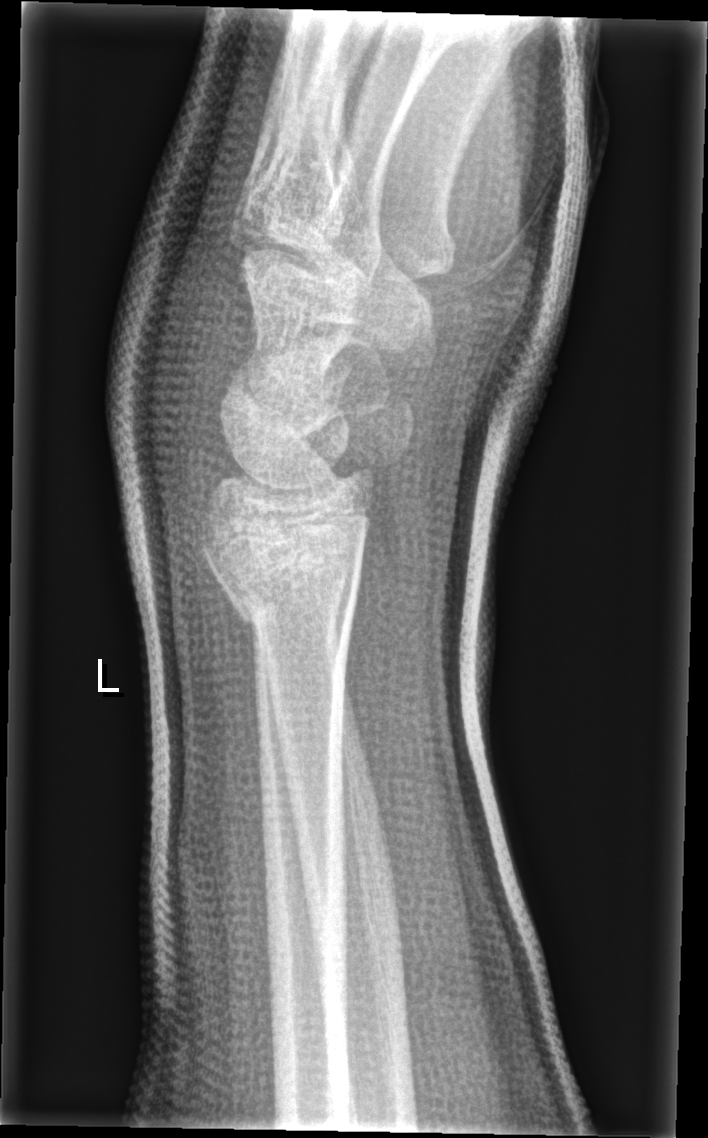

L wrist X-ray | lateral projection | male, 16.5 yo | follow-up study | cast present | Siemens
(coordinates are [x1, y1, x2, y2] in image pixels)
bone fracture = 1 @ bbox(197, 498, 369, 625)
AO/OTA = 23r-M/3.1; 23u-E/7